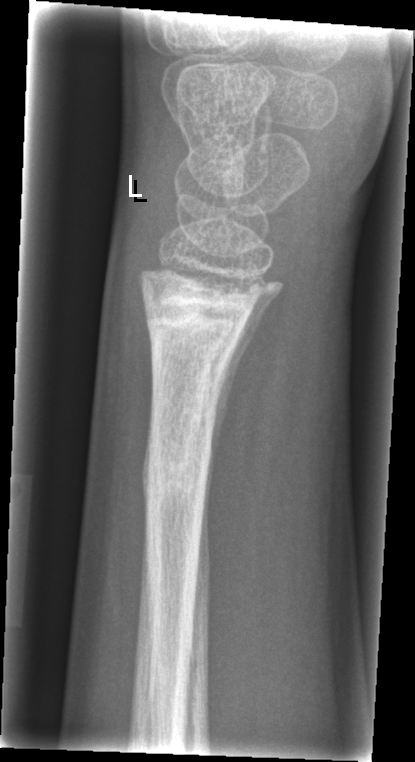
L wrist X-ray | lat.
Boxes as x1,y1,x2,y2 (top-left / bottom-right, pixel units).
Osteopenia.
Fx identified at 139,274,267,402; 134,416,222,519.
AO/OTA classification: 23r-E/2.1; 23u-M/3.1; 23u-E/7.